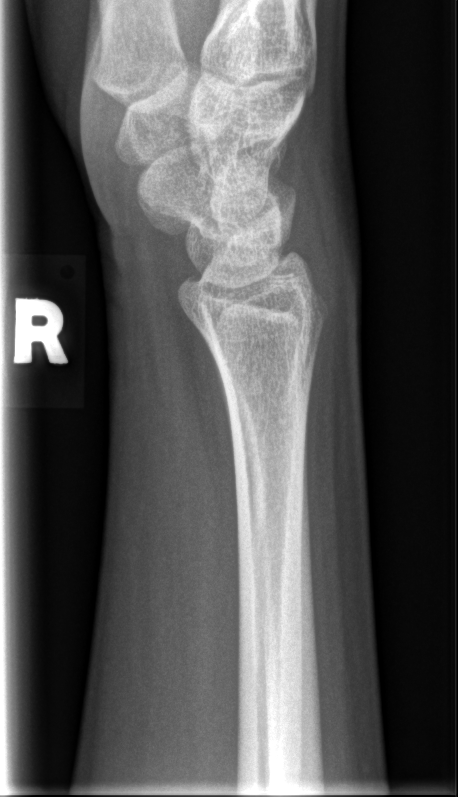
R pediatric wrist radiograph, lat view, 16.1-year-old female
FINDINGS — No fracture annotation.